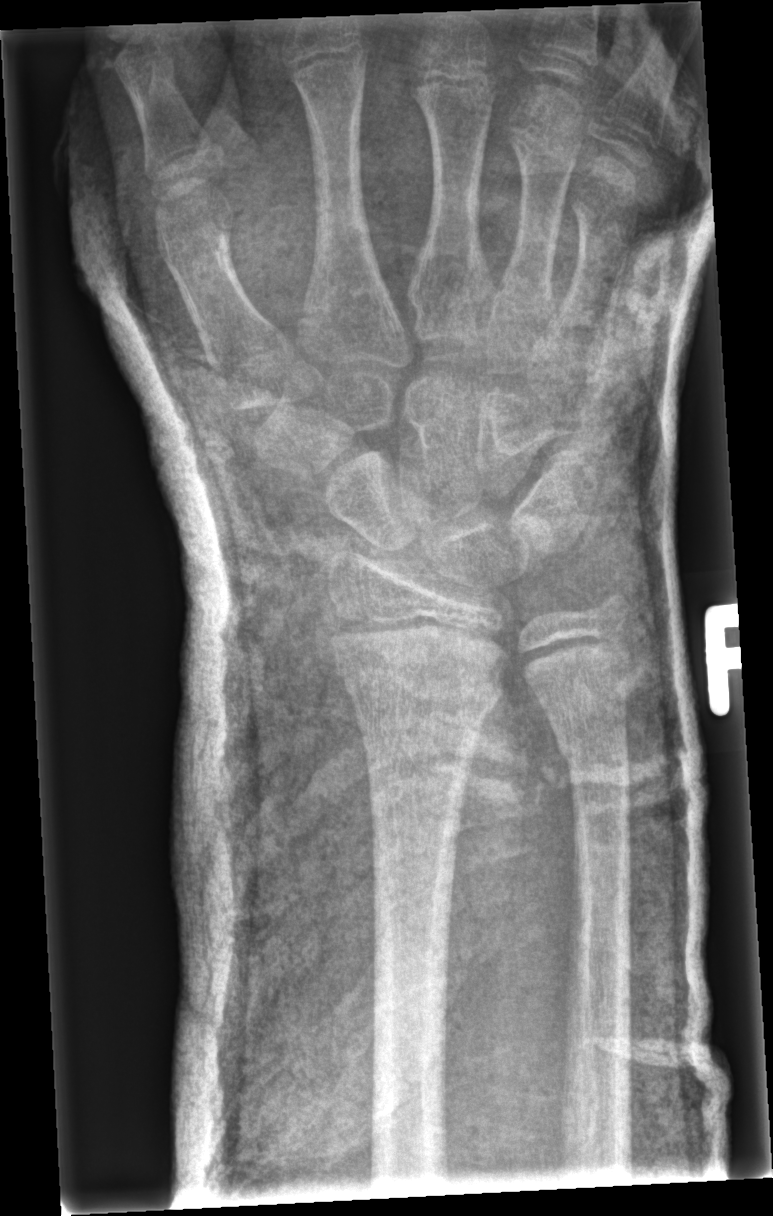
Posteroanterior, Rt plain radiograph of the wrist, cast in situ —
Boxes as x1,y1,x2,y2 (top-left / bottom-right, pixel units). AO code 23r-E/2.1; 23u-M/2.1. Fracture identified at <331,649>-<508,727>; <554,723>-<633,803>.